Lat projection | L wrist radiograph | male, 14.3 yo | index exam.

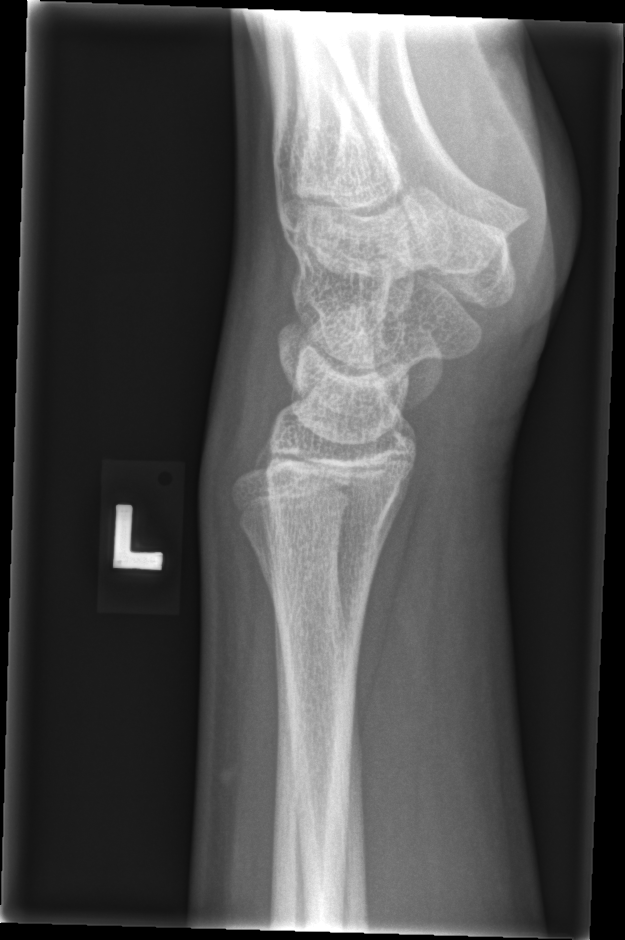 No fracture annotation.